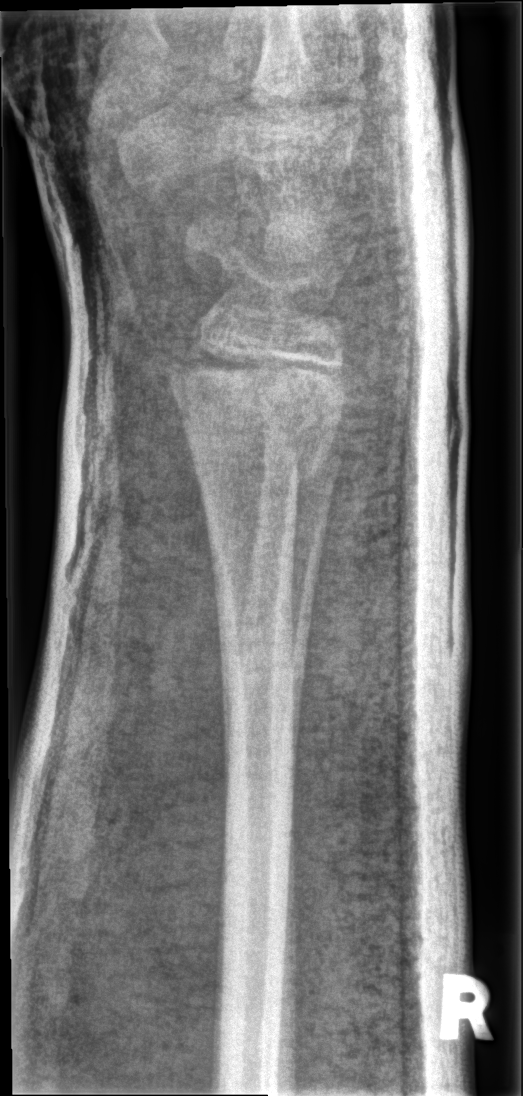 Rt wrist X-ray · lateral view · 12.3y M · cast in situ —
Coordinates are [x1, y1, x2, y2] in image pixels.
Fx: [x1=162, y1=337, x2=360, y2=491].
AO/OTA classification: 23r-E/2.1; 23u-E/7.